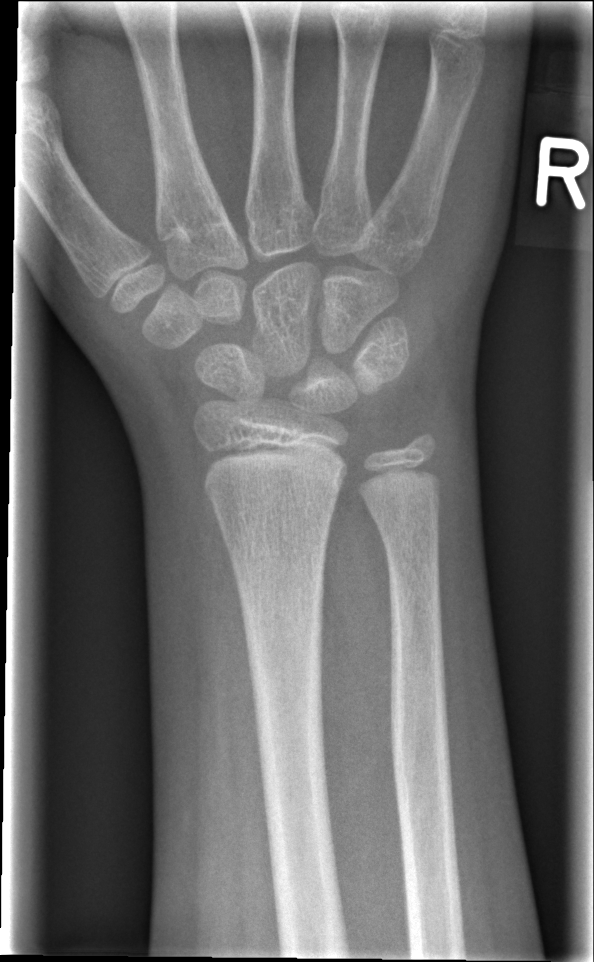
Right wrist pediatric wrist radiograph | posteroanterior projection | 8.8y F | image size 594x962 —
Bone fracture = none labeled